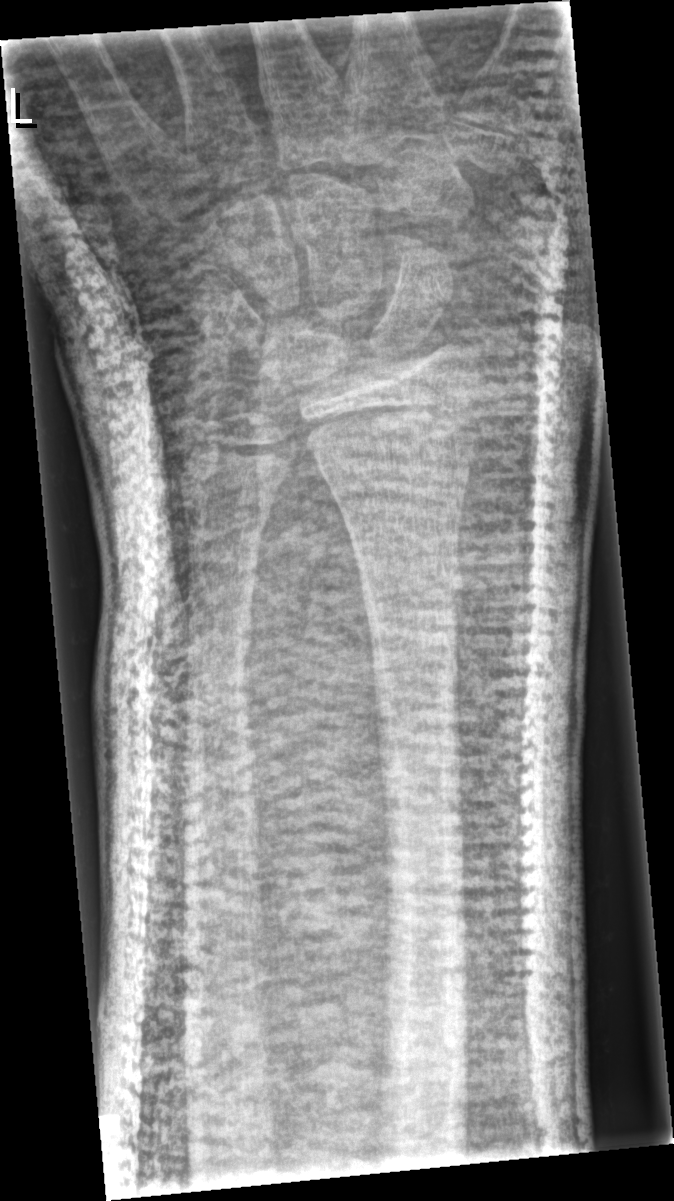 Lt wrist XR, PA/AP, pediatric patient (boy, age 11.4), follow-up.
• No fracture bounding box.